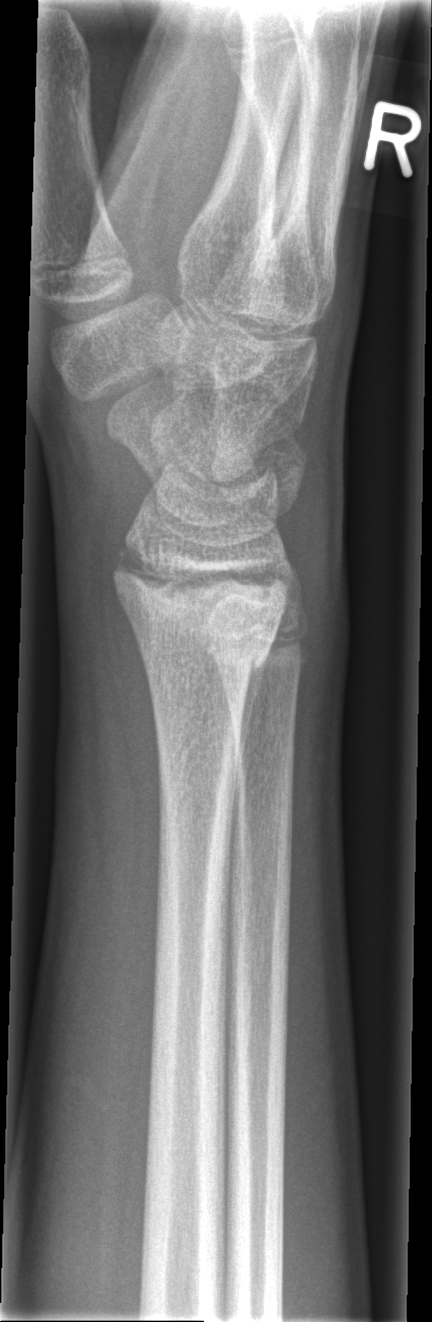

Lateral view | Rt pediatric wrist radiograph | 13.5y M.
  fracture: 1 @ [133, 598, 279, 685]
  ao: 23r-E/2.1; 23u-E/7
  periostealreaction: [223, 663, 263, 856]